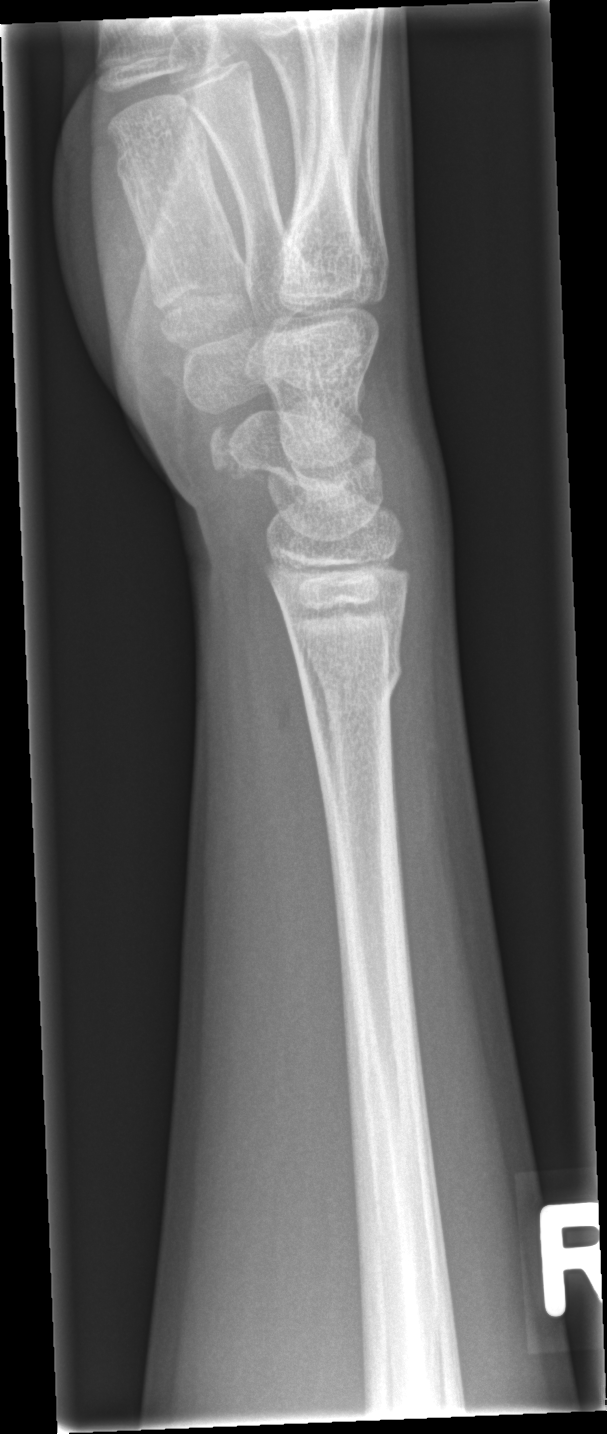
Lateral · Rt plain radiograph of the wrist · image 87.4 mm wide —
(boxes as x1,y1,x2,y2 (top-left / bottom-right, pixel units))
Q: Any fracture seen?
A: Bone fracture: 295 644 405 704
Q: AO code?
A: AO code 23r-M/2.1